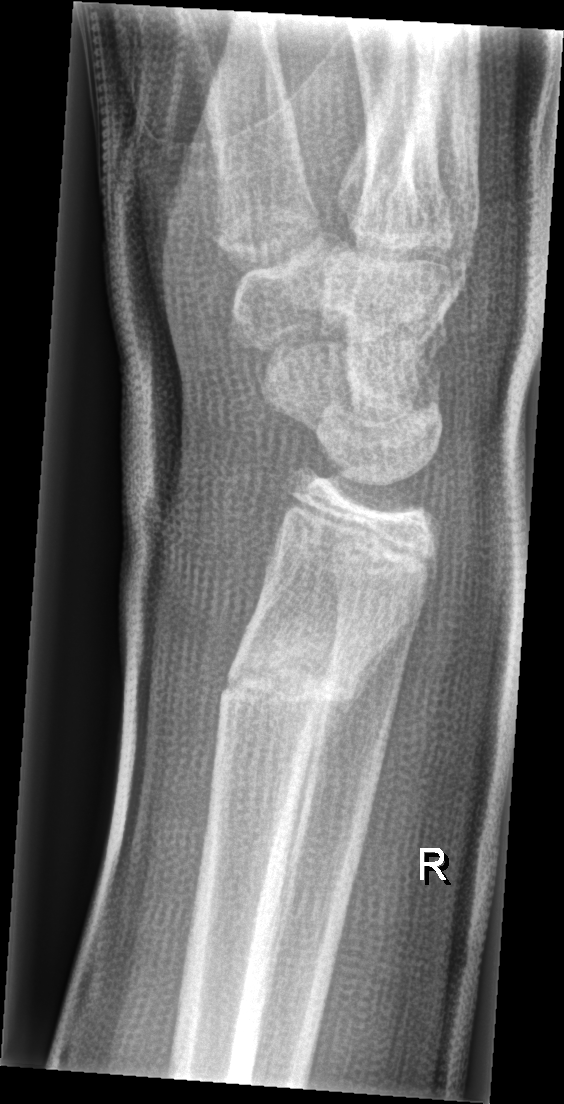

Lateral projection, right wrist pediatric wrist radiograph, age 16.2 y, boy —
- Fx identified at (215, 636, 373, 730).